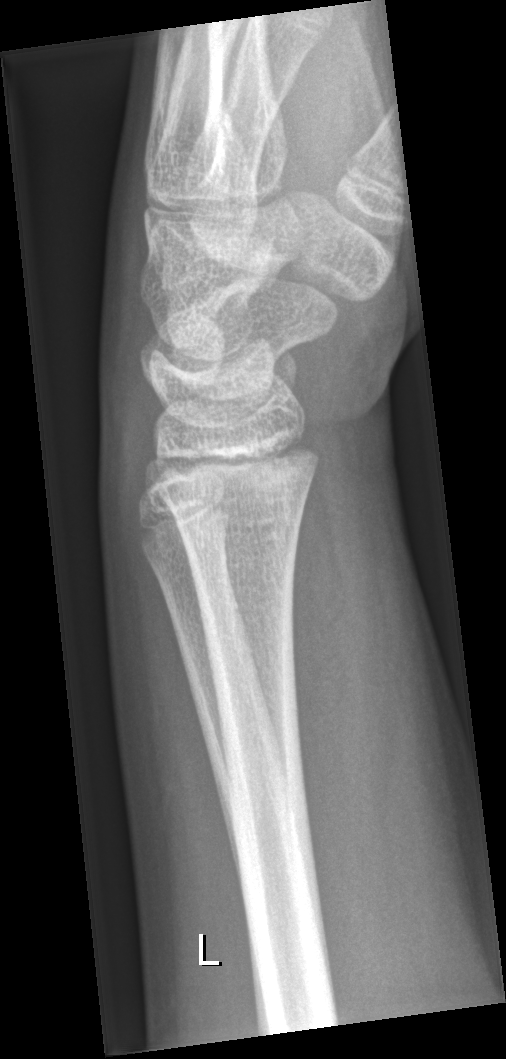
Left wrist X-ray | lat projection | presentation radiograph
Findings: No Fx annotated.